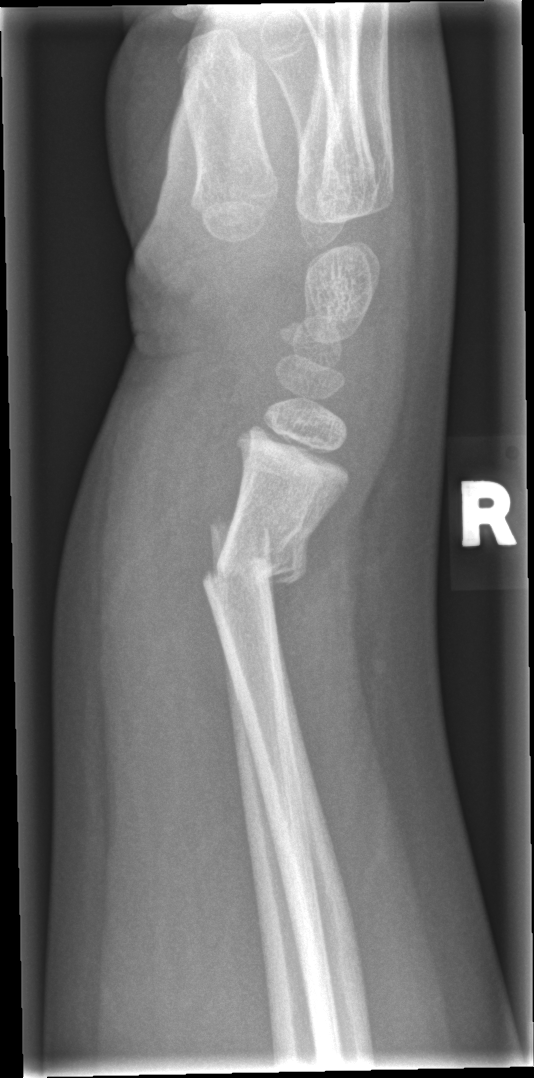
Right wrist X-ray · lat projection.
fracture: (left=197, top=509, right=310, bottom=599)
soft tissue abnormality: 1 @ (left=72, top=328, right=238, bottom=843)